Left wrist XR, lat projection

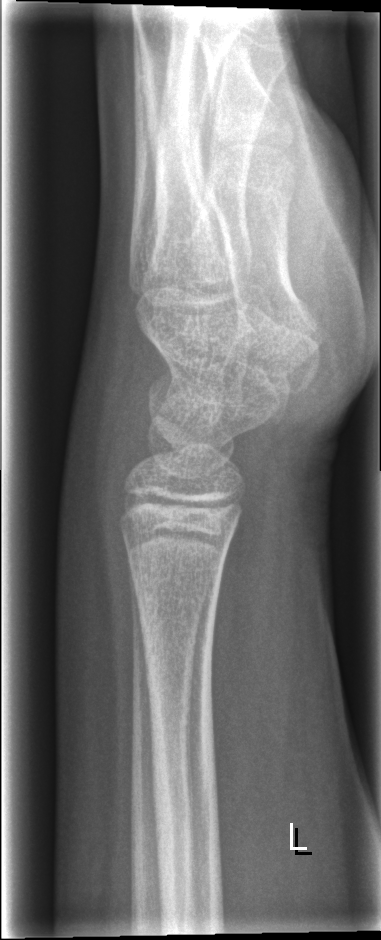 Q: Fracture present?
A: No Fx annotated